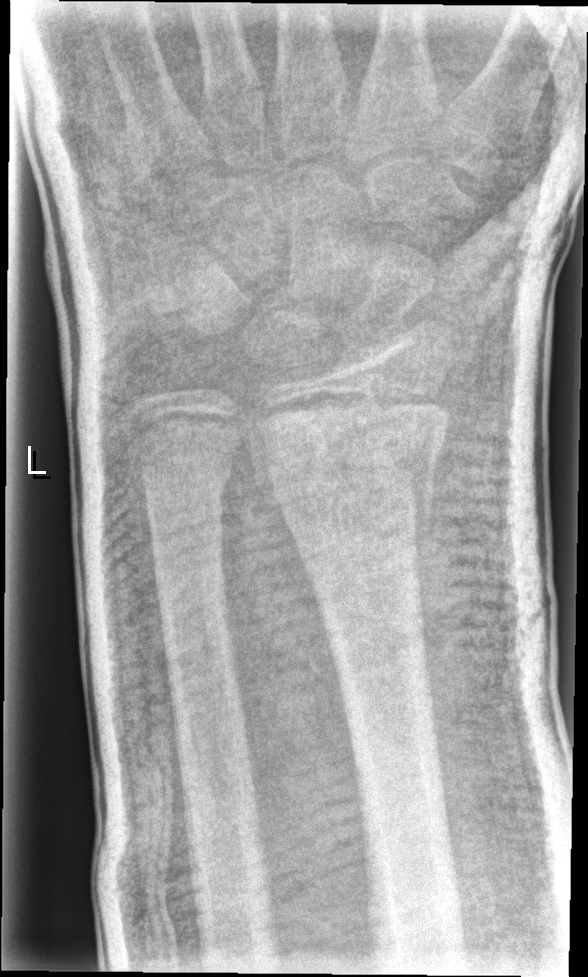 Lt wrist radiograph · AP view · 11.6-year-old boy · image 84.7 mm wide · 588x977
fracture: (left=253, top=391, right=454, bottom=535); (left=138, top=445, right=237, bottom=503)
ao: 23r-E/2.1; 23u-M/2.1